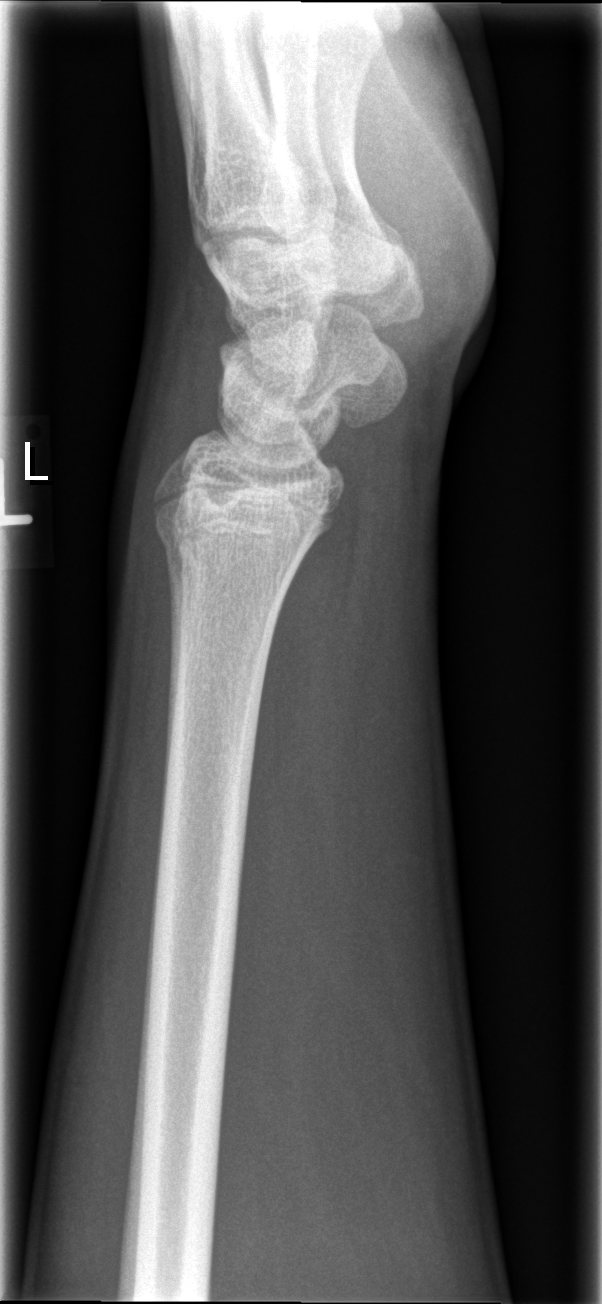
Lt plain radiograph of the wrist | lat projection | index exam.
{
  "fracture": "1 @ (152, 509, 309, 587)"
}